AP · left wrist XR · male, 13.9 yo —
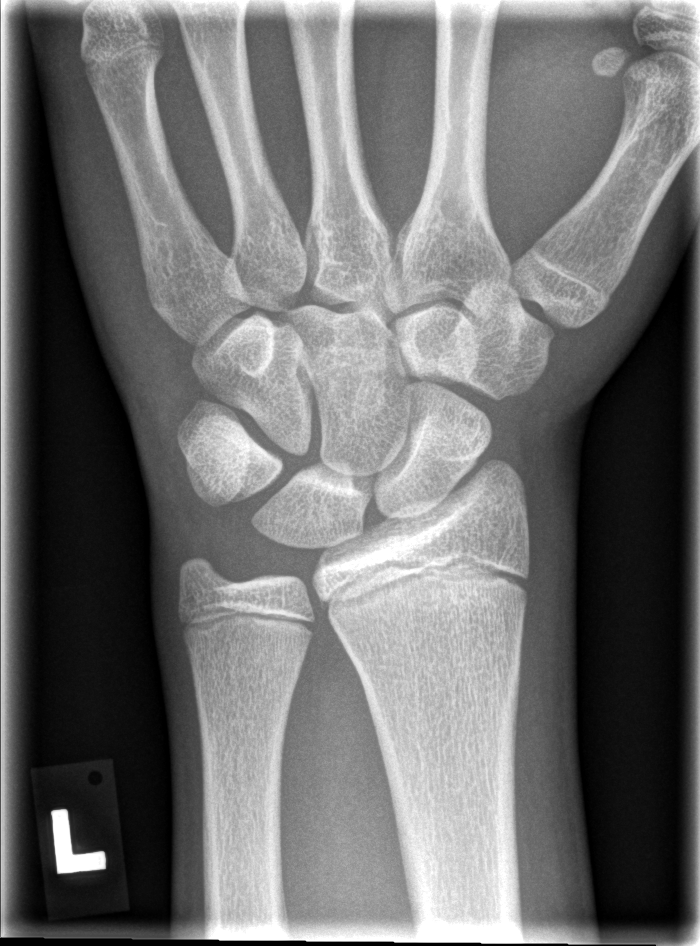
No Fx annotated.